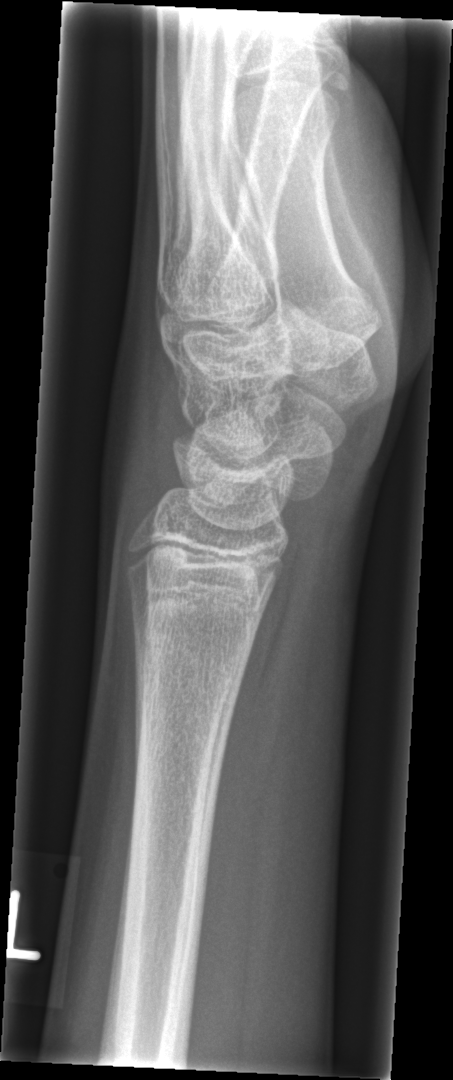
L wrist XR, lat, index exam
Q: Is there a fracture?
A: No fracture labeled